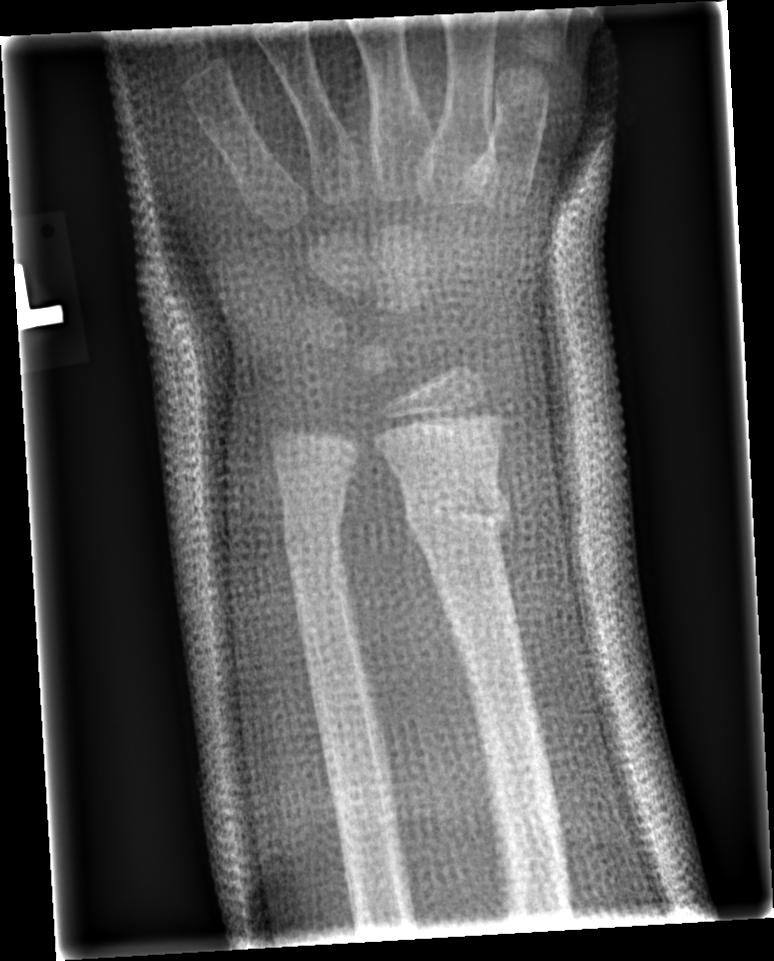 L wrist plain film | PA projection | boy, 6.7 yo | cast present | image width 111.5 mm.
FINDINGS — AO code 23-M/2.1. Two Fx at (399, 474, 516, 543), (279, 510, 346, 566).